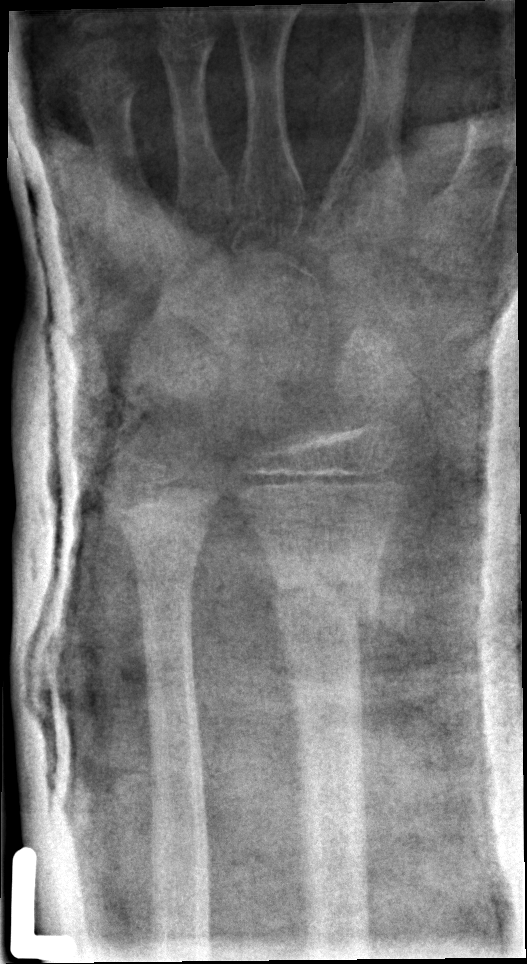 L plain radiograph of the wrist | PA | male, 7.8 yo | subsequent exam | acquired on Siemens | 527 by 964 pixels —
AO/OTA classification: 23r-M/3.1. Bone fracture — <262,546>-<385,633>.